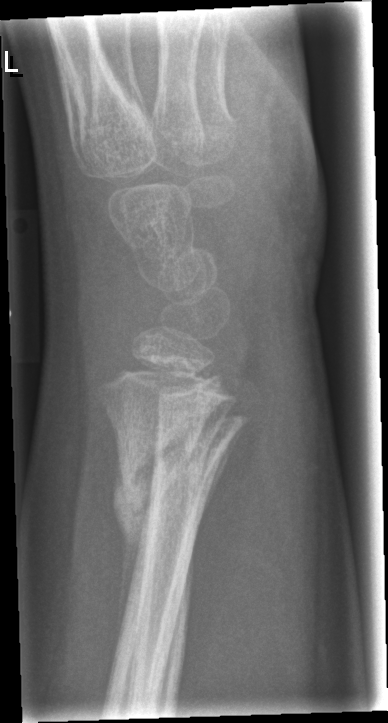
L pediatric wrist radiograph · lateral view · subsequent exam:
osteopenia: present
periosteal thickening: (left=111, top=449, right=158, bottom=657)
Fx: (left=89, top=377, right=249, bottom=537)